R pediatric wrist radiograph; lateral view

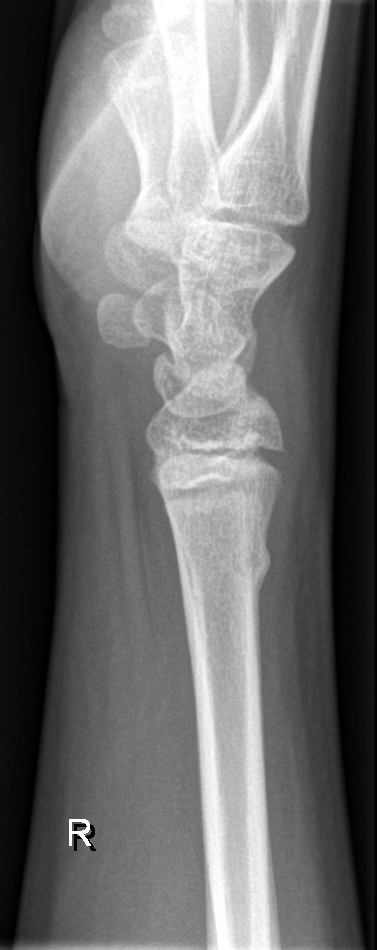

• Boxes as x1,y1,x2,y2 (top-left / bottom-right, pixel units).
• One Fx at (171, 536, 275, 602).